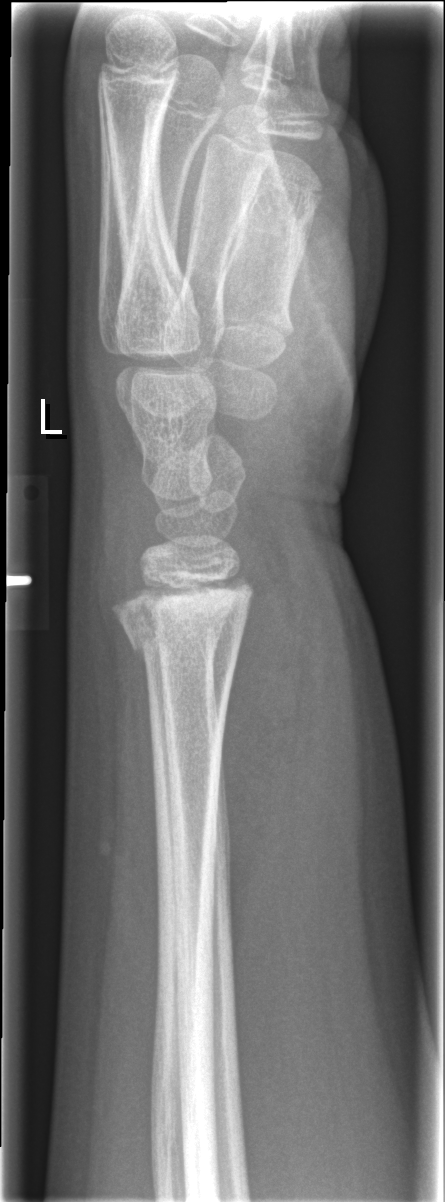

Lat view · Lt wrist plain film · age 8 y, male · initial study:
Q: Any fracture seen?
A: Fracture — bbox(108, 581, 254, 660)
Q: Pronator fat-pad sign?
A: Positive pronator fat-pad sign: bbox(214, 545, 314, 933)